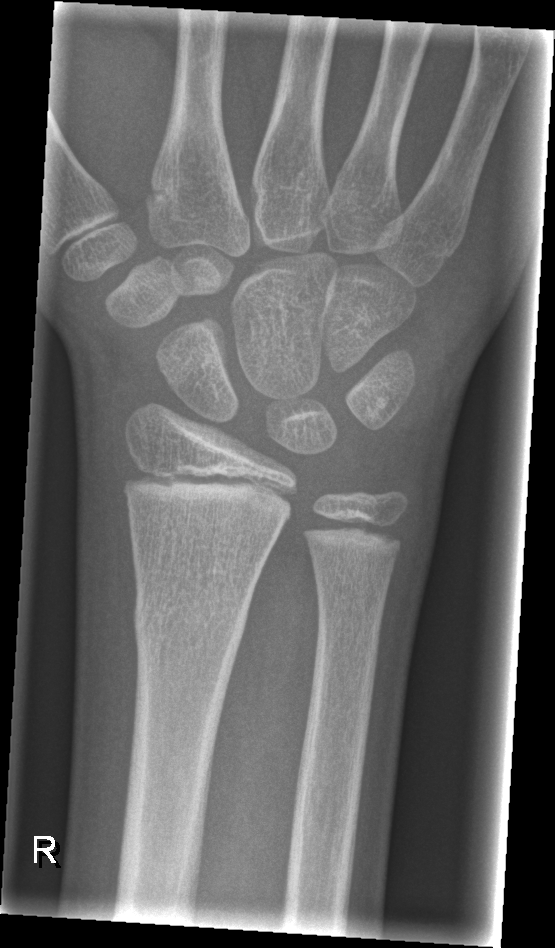
R wrist XR; PA view; 12y M; initial study —
AO code 23r-M/2.1.
One Fx at [x1=129, y1=570, x2=253, y2=666].